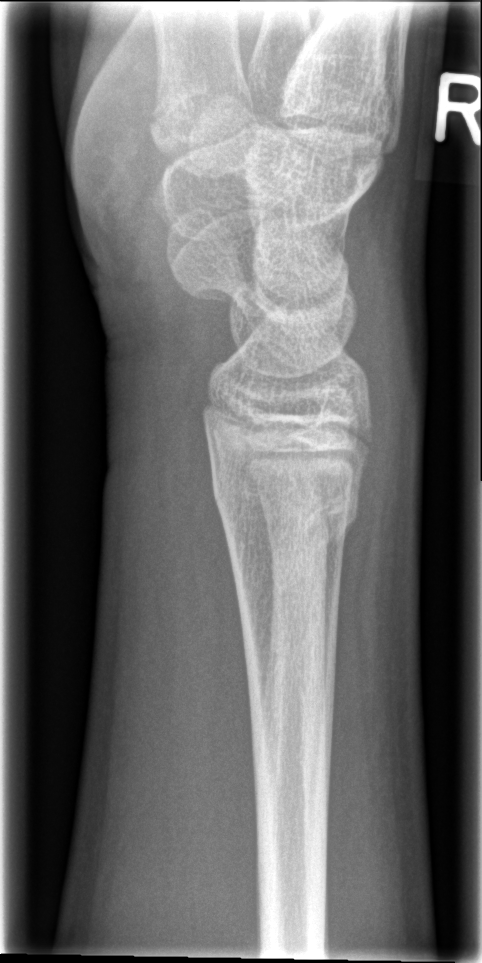

R wrist XR | lat projection | index exam.
(coordinates are [x1, y1, x2, y2] in image pixels)
AO/OTA = 23r-M/2.1
Fracture = (left=209, top=459, right=363, bottom=560)